AP view · L plain radiograph of the wrist · image width 75.5 mm.
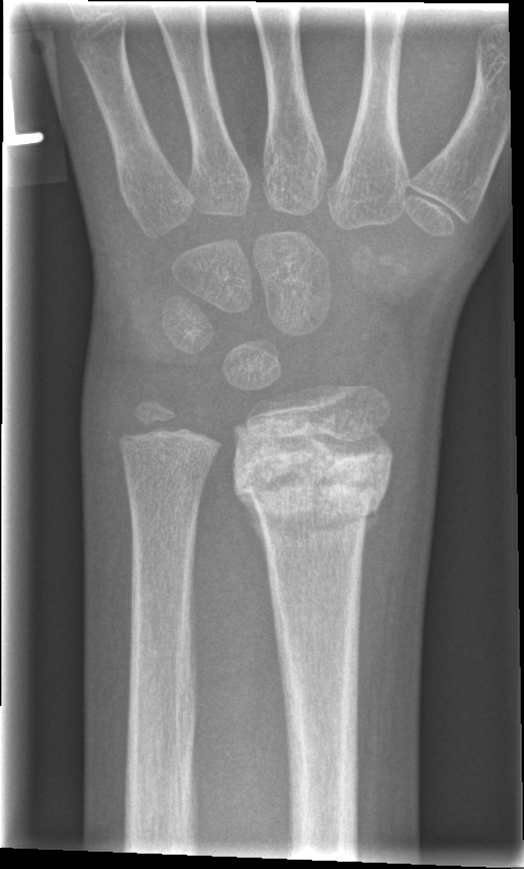
(coordinates are [x1, y1, x2, y2] in image pixels)
Periosteal thickening = 2 @ <236,491>-<271,609>; <361,490>-<386,611>
Bone fracture = <229,425>-<396,552>
Osteopenia = present
AO classification = 23r-M/3.1